Lateral projection | left wrist radiograph | age 11.5 y, boy. 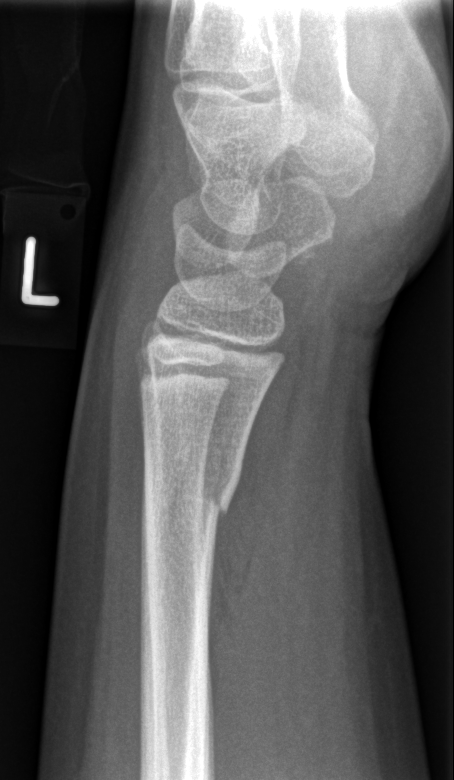

- Positive pronator fat-pad sign — [207, 351, 298, 661].
- AO/OTA classification: 23r-M/2.1.
- Bone fracture — [137, 454, 247, 542].